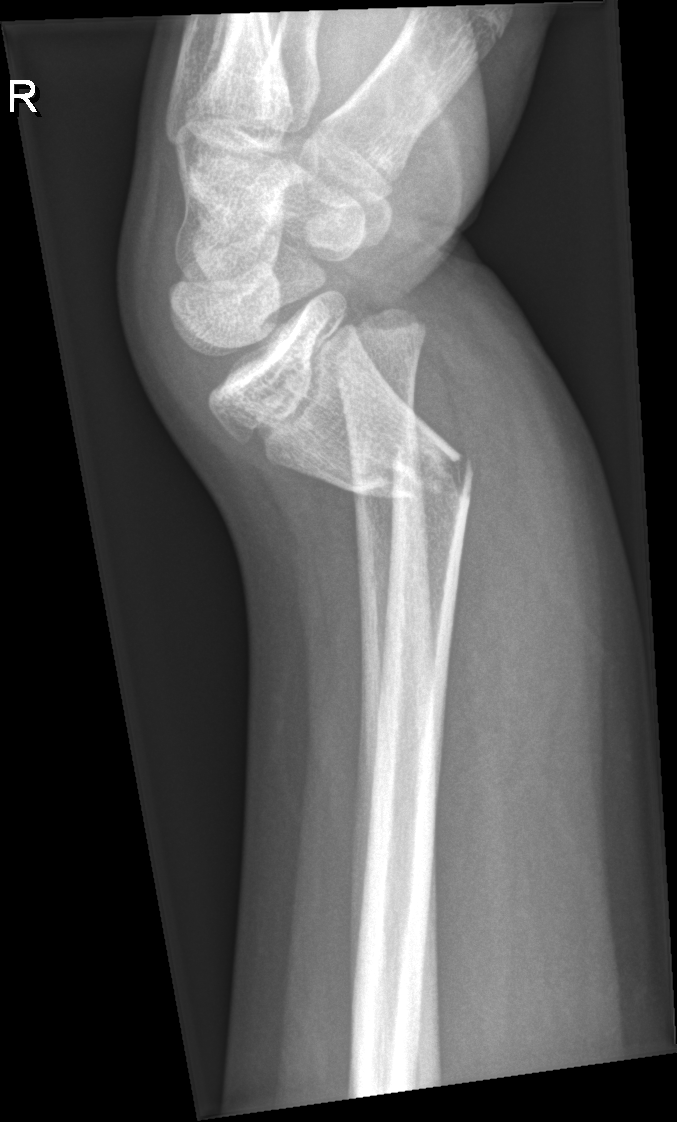

Lateral view · right wrist pediatric wrist radiograph · pediatric patient (female, age 11.1) · acquired on Siemens
Coordinates are [x1, y1, x2, y2] in image pixels.
Positive pronator fat-pad sign identified at [437, 389, 544, 845].
Fractures — [256, 300, 429, 397] [342, 420, 479, 512].